Lateral | left wrist XR | acquired on Siemens —

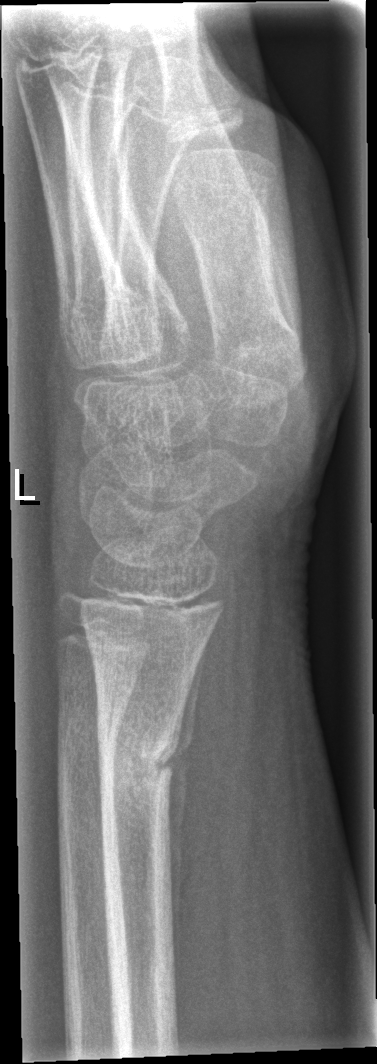

(bounding boxes in image-pixel xyxy)
Periosteal new bone = 172,653,199,999
Osteopenia = present
Fracture = 92,711,190,815